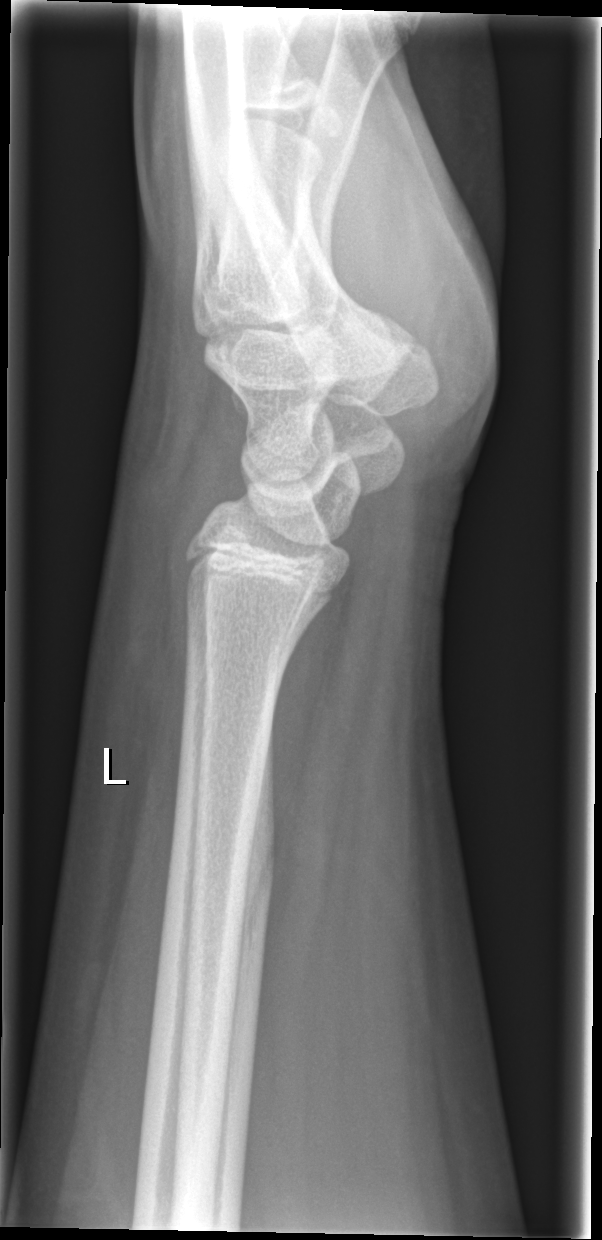 Lateral | left wrist X-ray | female, 14.7 yo | Siemens.
(bounding boxes in image-pixel xyxy)
soft tissue abnormality: 94,400,217,863
bone fracture: none labeled